Lt plain radiograph of the wrist; lat projection; age 5.8 y, boy; Siemens: 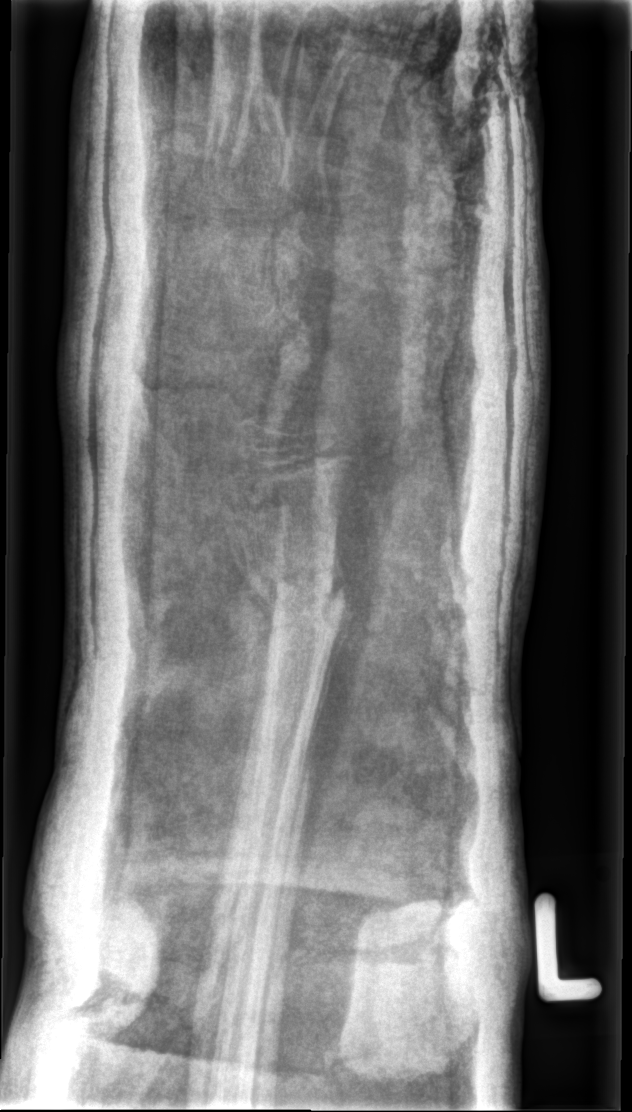 {"_coords": "boxes as x1,y1,x2,y2 (top-left / bottom-right, pixel units)", "ao": "23-M/3.1", "fracture": "231,535,356,658"}